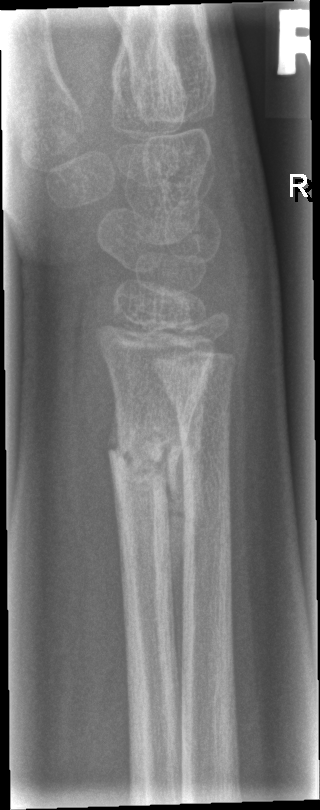

Right wrist plain radiograph of the wrist, lateral, female, 6.3 yo, 320x810:
Periosteal reaction identified at (left=163, top=373, right=211, bottom=607) (left=108, top=394, right=119, bottom=457).
Decreased bone density (osteopenia).
AO/OTA classification: 23r-M/3.1; 23u-M/2.1.
Fracture identified at (left=102, top=420, right=192, bottom=501).